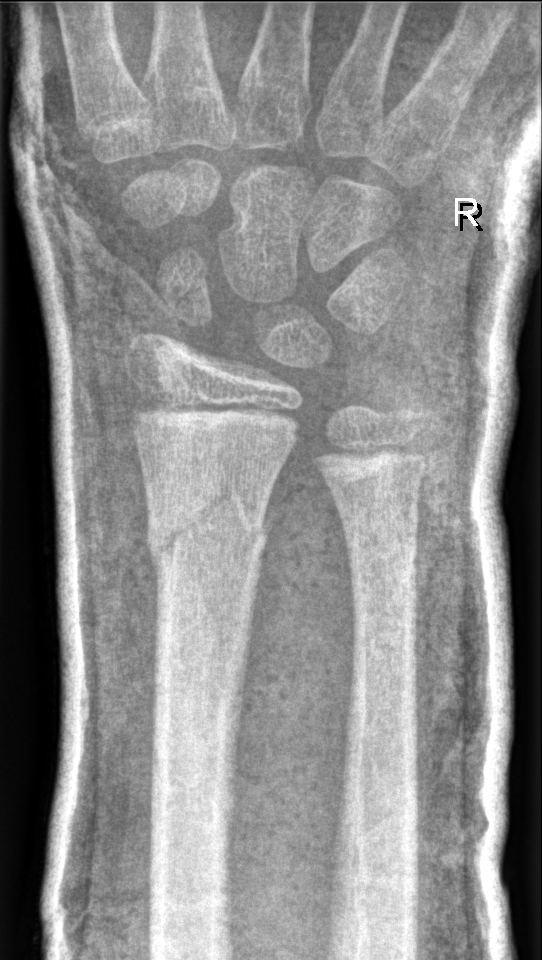
R wrist X-ray; AP view; follow-up study; imaged through cast; image width 78.0 mm; 542 x 960 px.
AO code: 23r-M/3.1
fracture: 1 @ [143, 474, 273, 577]